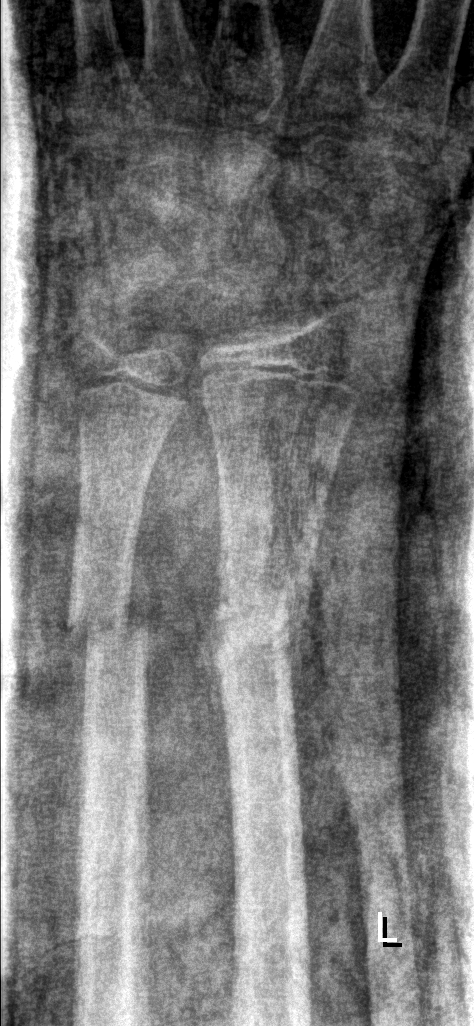
Lt wrist X-ray · PA/AP · subsequent exam · cast in situ · 68.3 mm image width · image size 474x1026 —
(pixel coordinates, top-left origin, xyxy)
Bone fracture = 196,574,317,693
  56,579,163,674
AO classification = 22-D/4.1